Left pediatric wrist radiograph, frontal projection, follow-up, acquired on Siemens, image width 110.7 mm.

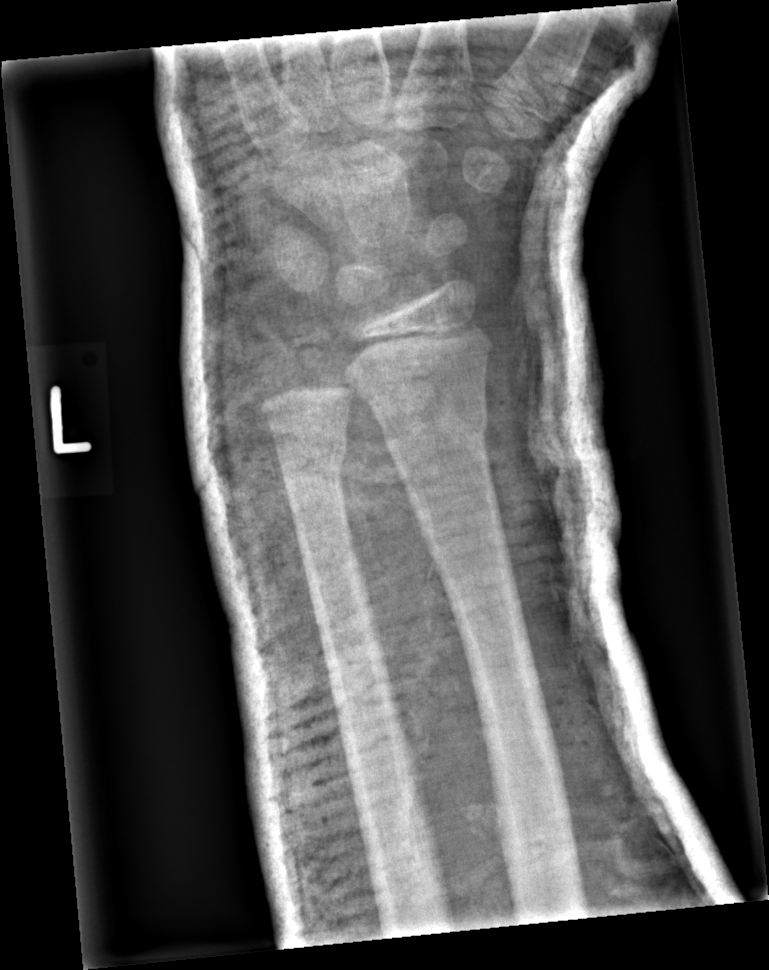
AO code 23r-M/3.1; 23u-M/2.1.
Fractures — [380, 397, 491, 459]; [272, 425, 352, 485].